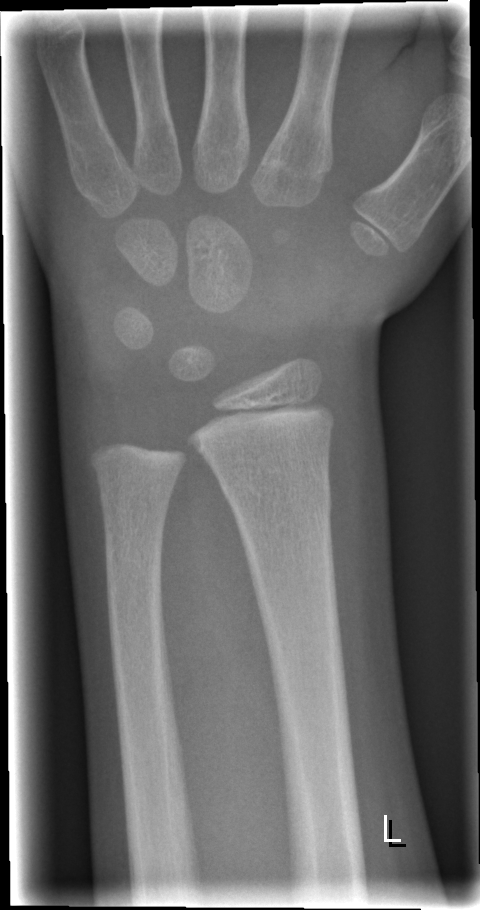
PA · left wrist plain film · boy, 5.6 yo · index exam · acquired on Siemens.
Bone fracture: 221,476,336,524.